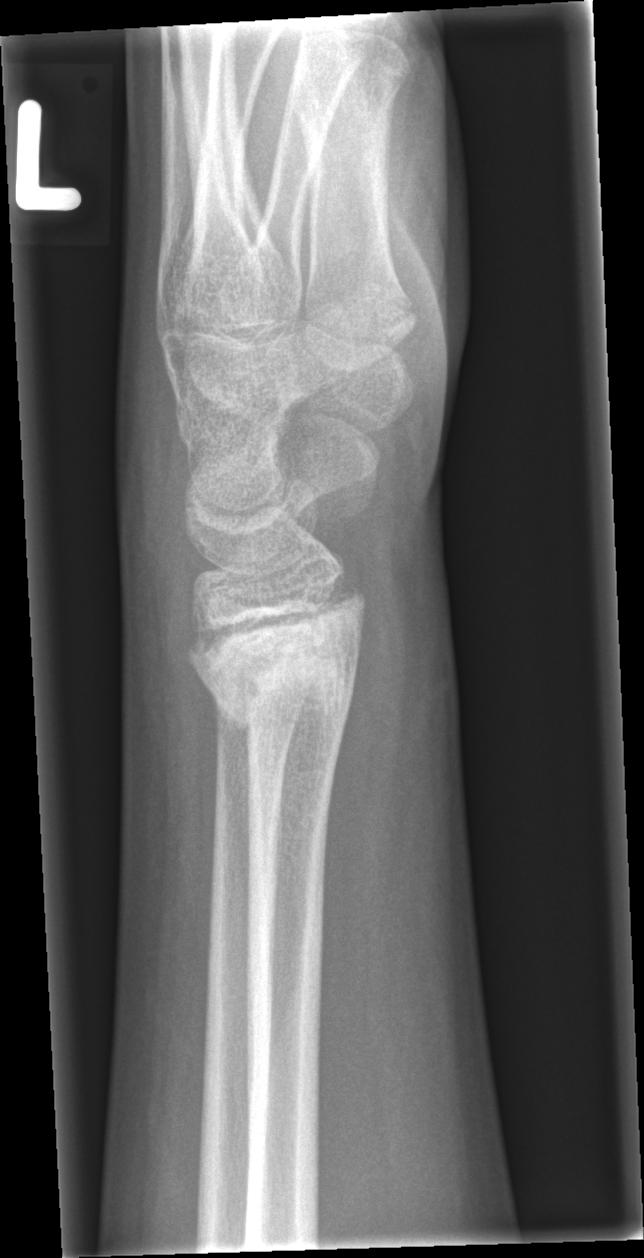
Lateral; L wrist plain film
(pixel coordinates, top-left origin, xyxy)
Fx = 1 @ 188 635 357 745
AO code = 23r-M/2.1